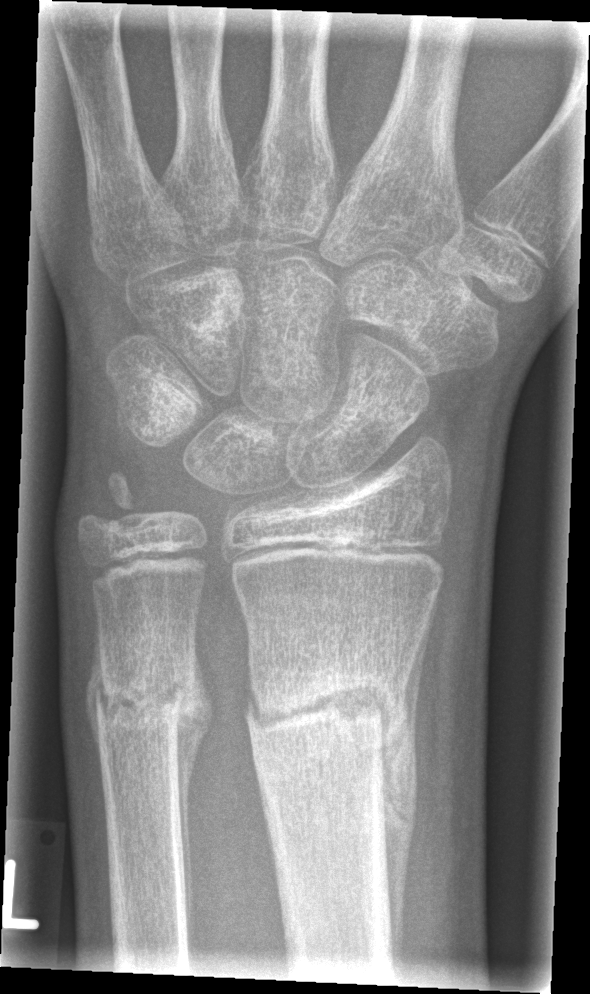 AP view, L plain radiograph of the wrist, subsequent exam, detector: Siemens —
Fx = [243, 661, 416, 761] [87, 648, 206, 755] [72, 460, 152, 544]
osteopenia = present
AO/OTA = 23-M/3.1; 23u-E/7
periosteal new bone = [380, 598, 437, 983]; [173, 650, 214, 961]; [83, 612, 103, 757]